L wrist radiograph · lateral projection · subsequent exam · imaged through cast · 555 x 884 px

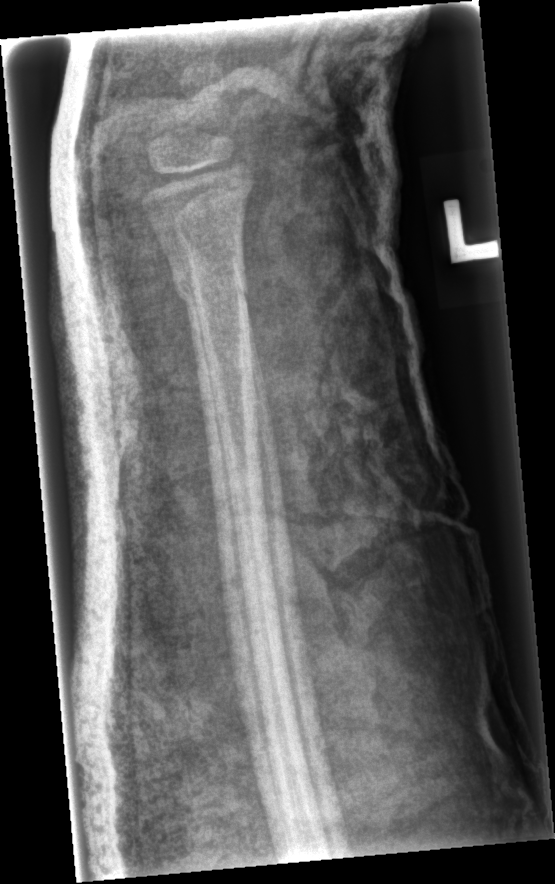

Bounding boxes in image-pixel xyxy. Bone fracture identified at (169, 262, 254, 312). AO/OTA classification: 23r-M/3.1; 23u-M/2.1.